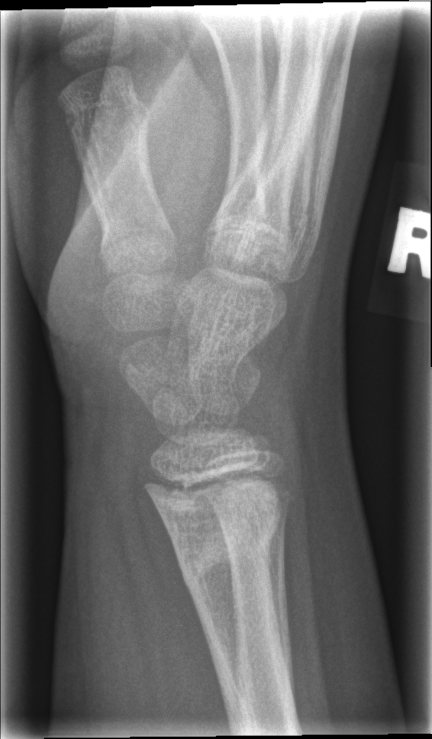

Lateral view, Rt wrist radiograph, boy, 12 yo, follow-up:
(boxes as x1,y1,x2,y2 (top-left / bottom-right, pixel units))
Fx = 1 @ (172, 508, 283, 591)